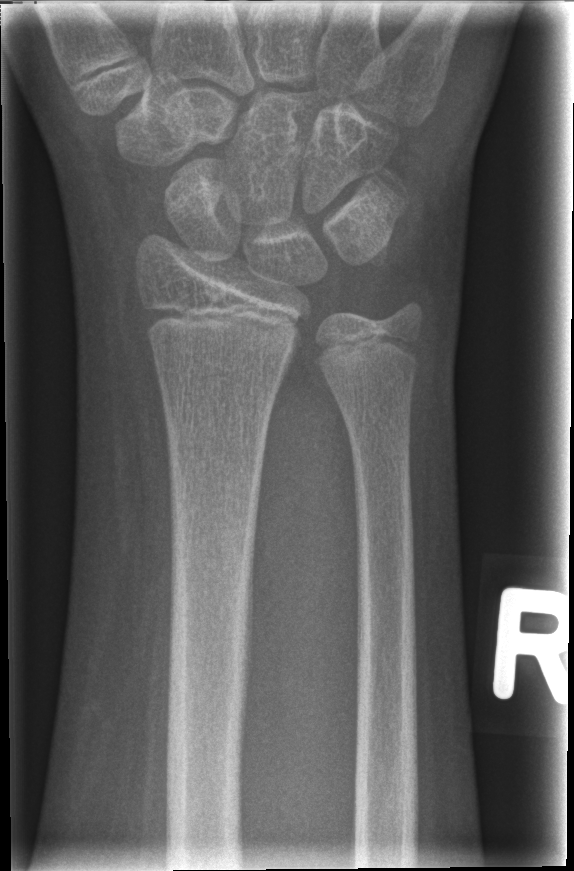

Right wrist plain film | AP projection | index exam —
fracture = none labeled